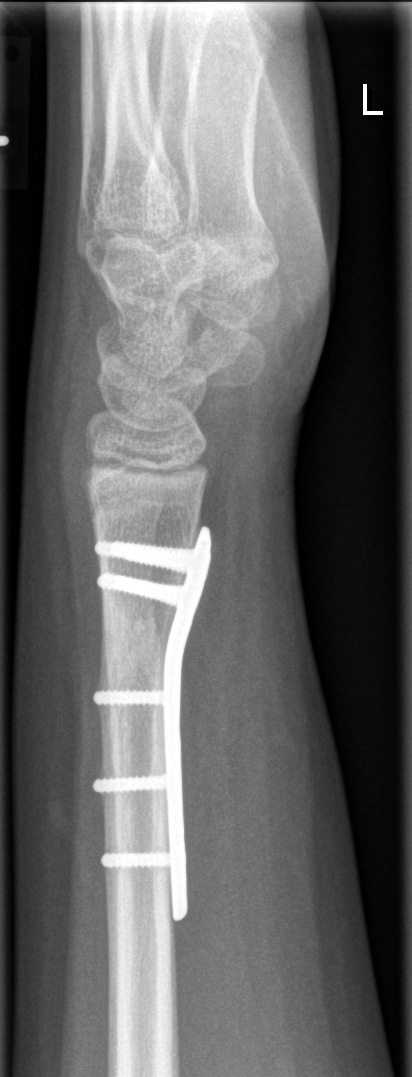
Lateral · L wrist radiograph · follow-up:
Fracture classified AO/OTA 23-M/3.1; 23u-E/7. Fracture — 91 607 174 687. Hardware: 89 524 215 923.